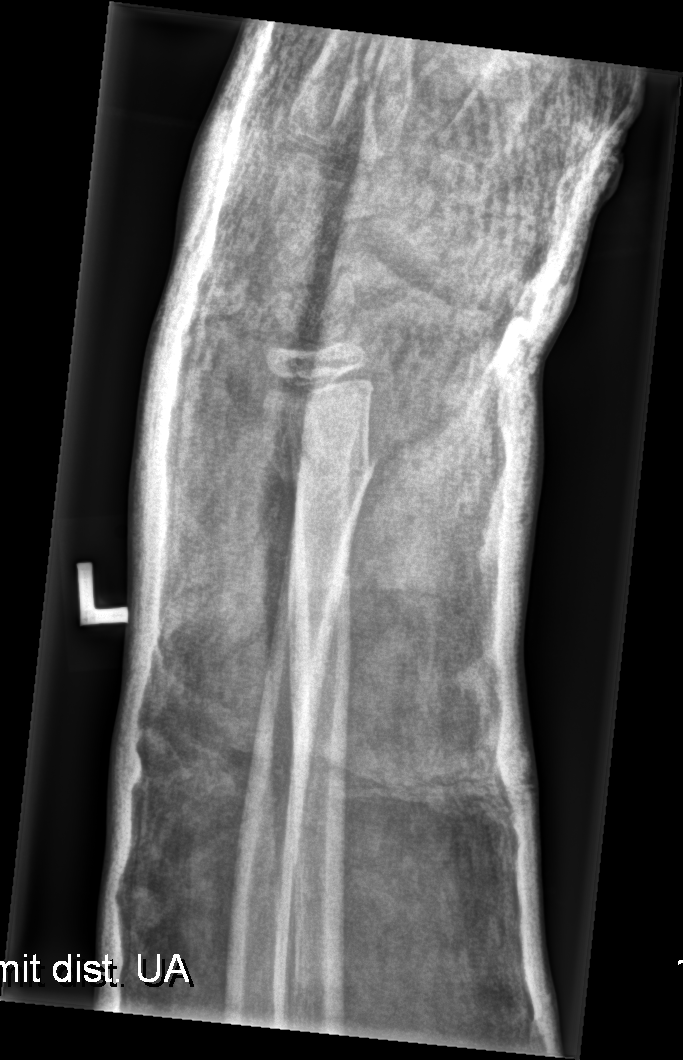
L wrist radiograph · lat view · 8-year-old girl · follow-up · detector: Siemens · 683 x 1060 px
Q: Any fracture seen?
A: One Fx at [x1=268, y1=447, x2=384, y2=492]